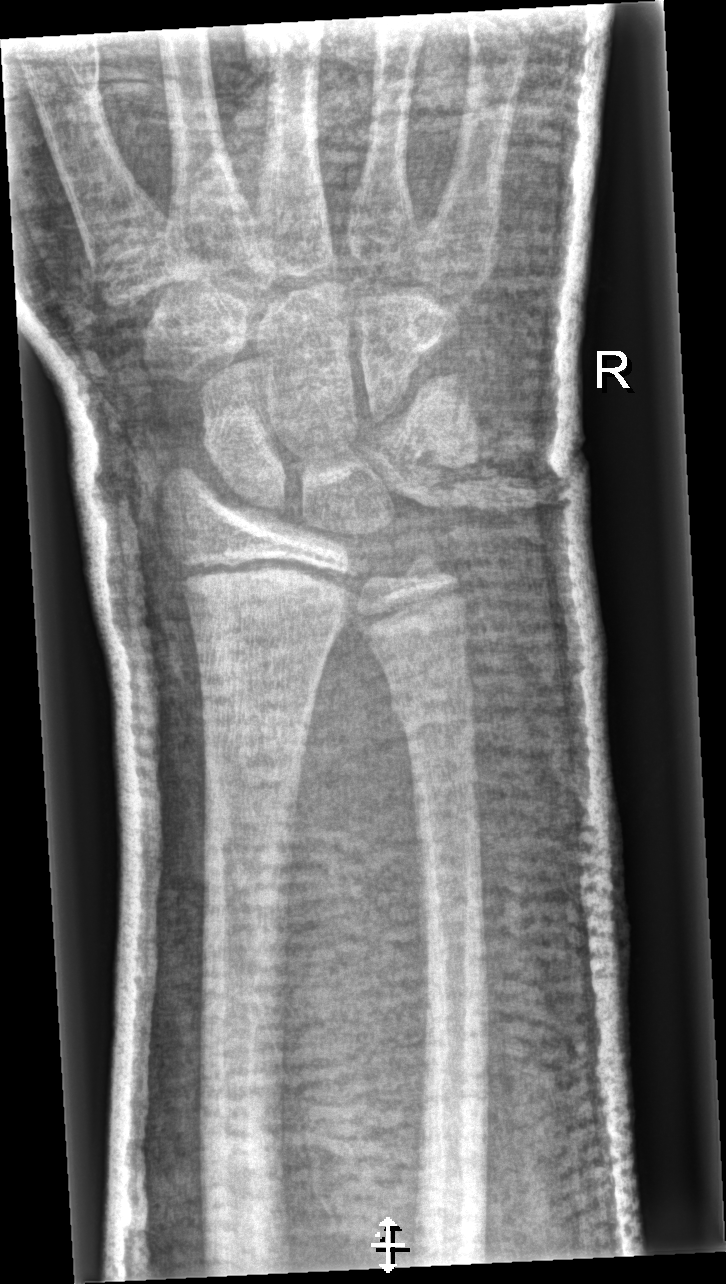

PA/AP projection, R wrist XR, boy, 12.9 yo, follow-up study, cast in situ, image width 104.5 mm
{
  "fracture": "(left=382, top=663, right=480, bottom=735)",
  "ao": "23u-M/2.1"
}